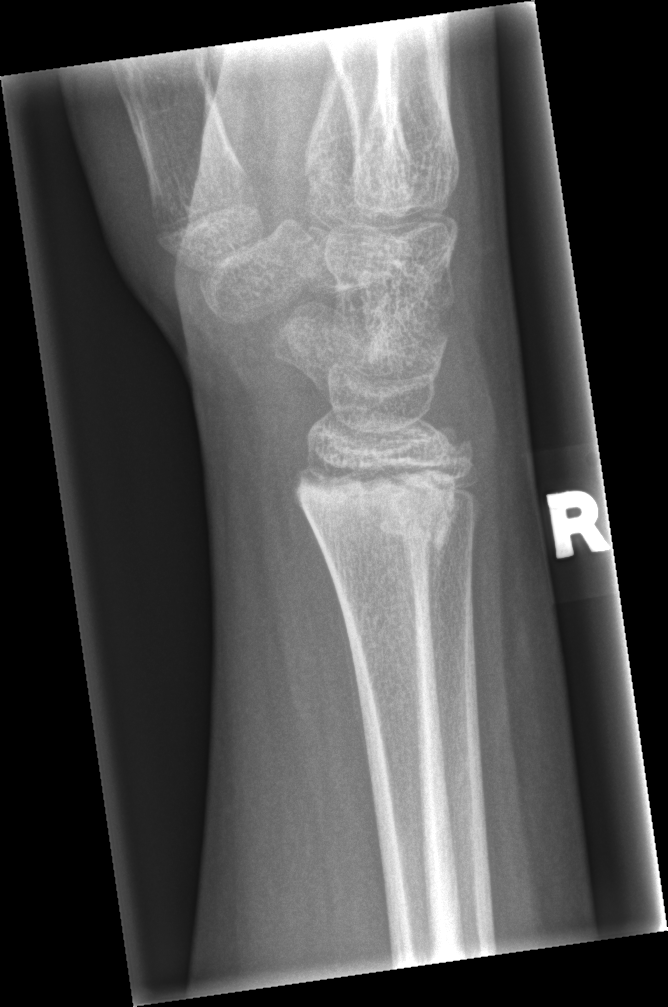

Lateral projection | R wrist X-ray | 11.6-year-old male | 668x1007 —
One fracture at 288 452 471 563.
AO/OTA classification: 23r-E/2.1; 23u-E/7.